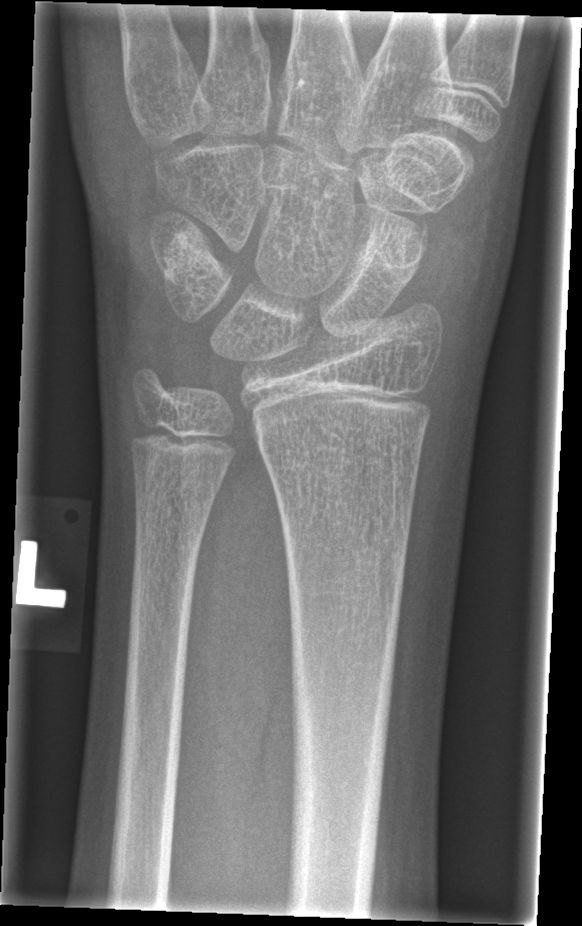 Left wrist pediatric wrist radiograph, AP, initial study
One fracture at bbox(390, 208, 436, 270). Fracture classified AO/OTA 72B(c).